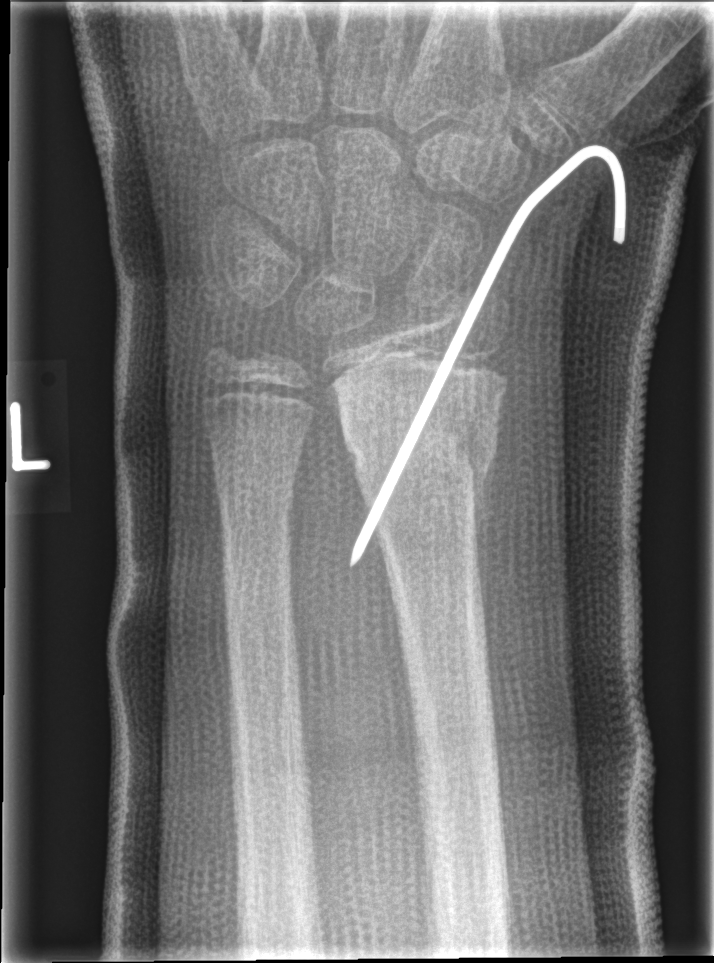

Left wrist plain radiograph of the wrist, posteroanterior view, subsequent exam —
periosteal thickening: [x1=468, y1=443, x2=499, y2=650]
fracture: 2 @ [x1=333, y1=391, x2=505, y2=517]; [x1=209, y1=455, x2=300, y2=527]
metallic implant: 1 @ [x1=347, y1=143, x2=628, y2=573]